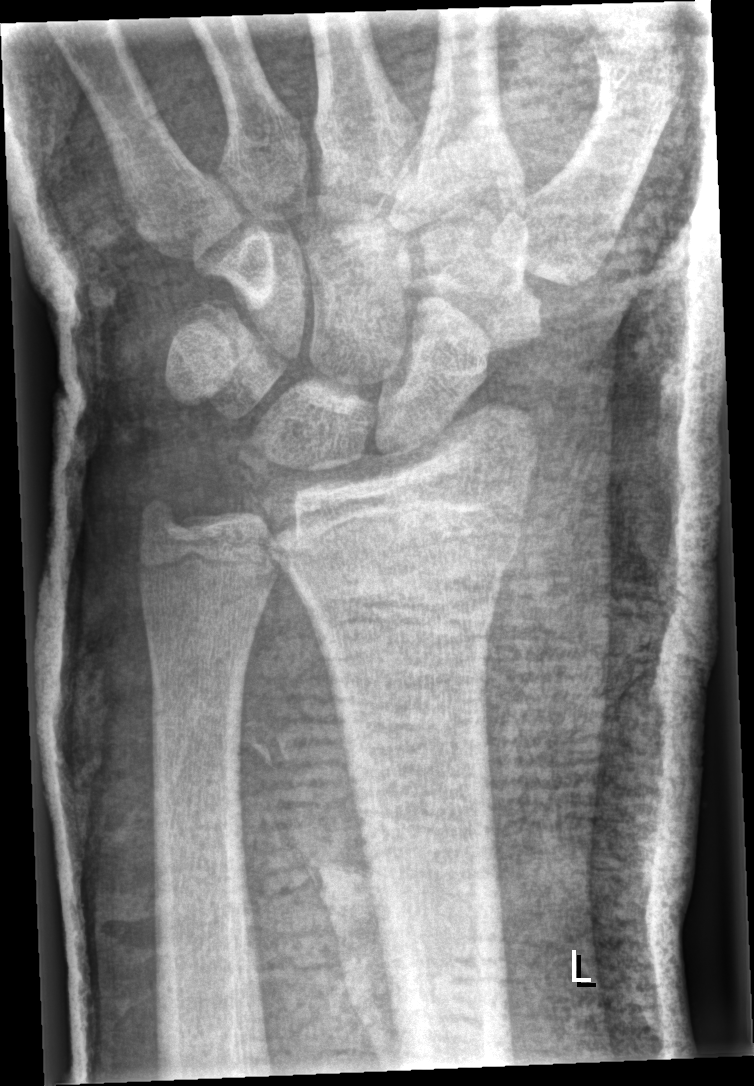

PA/AP projection | Lt wrist X-ray | subsequent exam | imaged through cast | 754x1086
FINDINGS — (boxes as x1,y1,x2,y2 (top-left / bottom-right, pixel units)) AO code 23r-E/2.1. Bone fracture identified at [x1=263, y1=504, x2=528, y2=602].